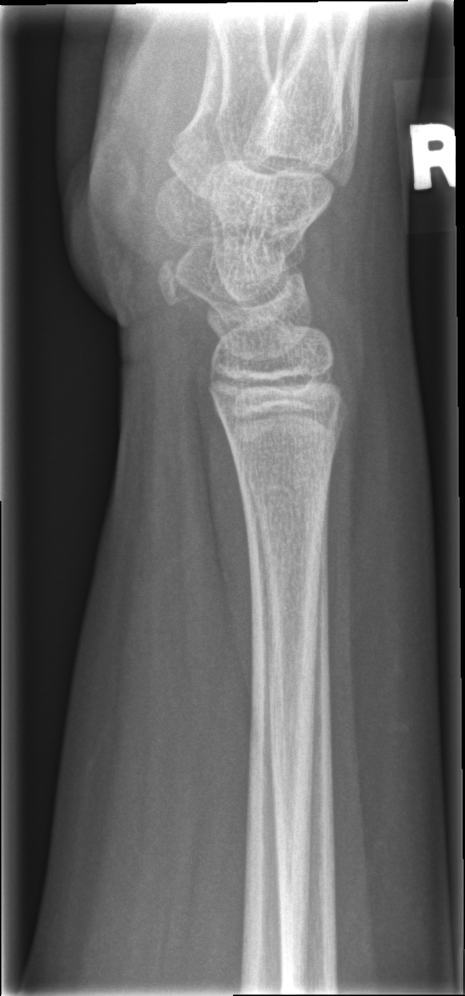 Lateral | right wrist plain film | age 10.8 y, boy | 465x996.
No fracture annotation.